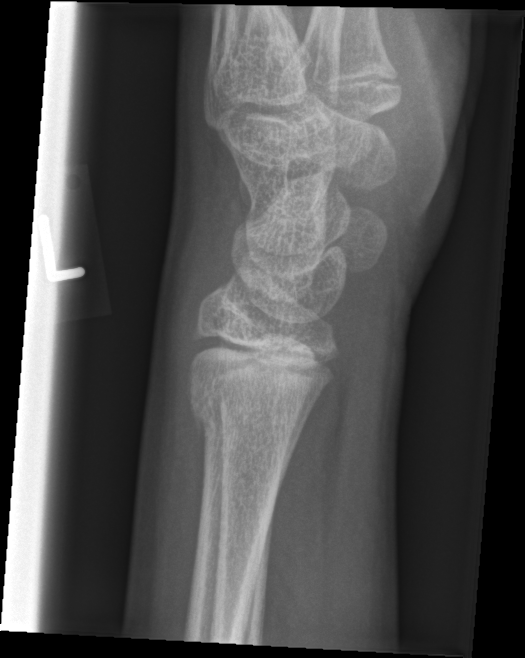

L wrist radiograph; lat; 75.6 mm image width.
FINDINGS: Fracture classified AO/OTA 23r-M/2.1. Positive pronator fat-pad sign — (260, 378, 340, 652). Fx identified at (182, 379, 296, 460).